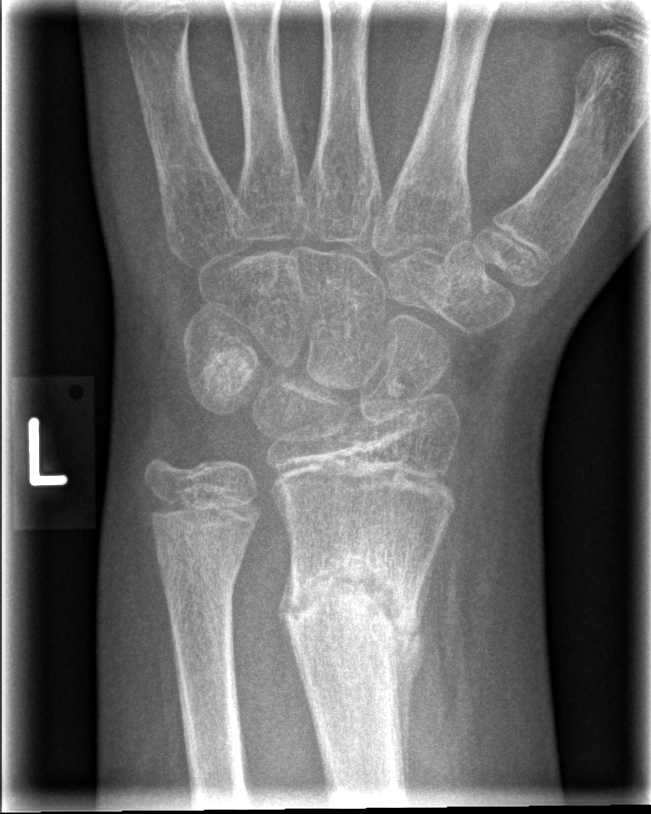

L wrist XR · PA · subsequent exam · detector: Siemens —
AO/OTA classification: 23r-M/3.1; 23u-M/2.1.
Periosteal thickening identified at (left=392, top=545, right=438, bottom=801); (left=277, top=551, right=309, bottom=700).
Two fractures at (left=275, top=535, right=431, bottom=693) (left=154, top=536, right=248, bottom=596).
Osteopenic.